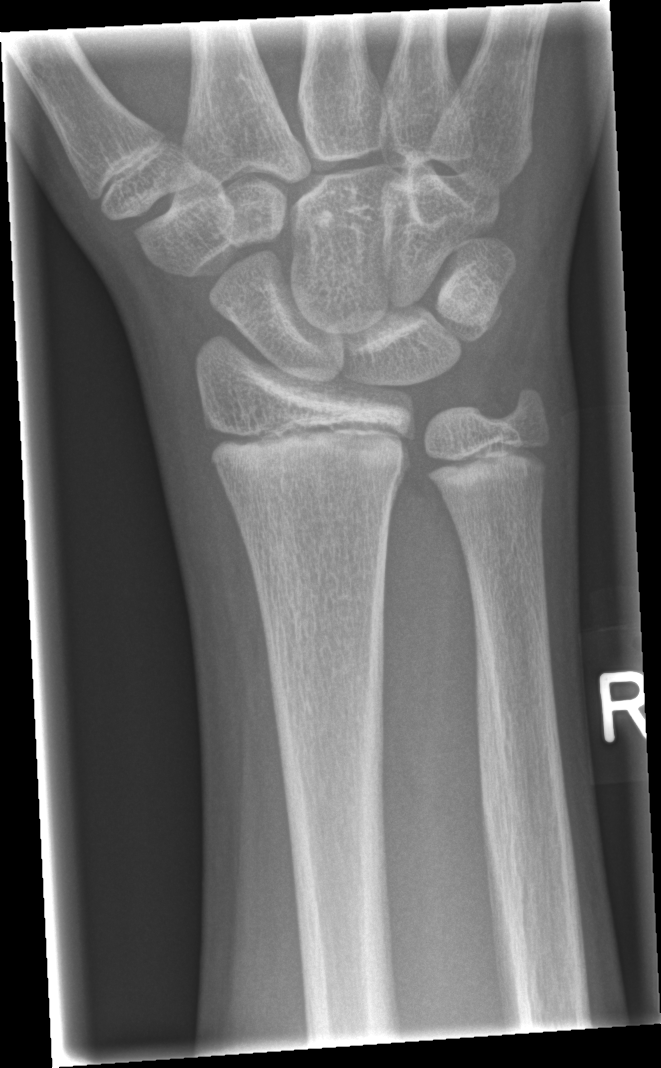 R wrist X-ray; PA projection; Siemens; image 95.2 mm wide
No fracture labeled.